Lt plain radiograph of the wrist | frontal projection | 547 x 1138 px 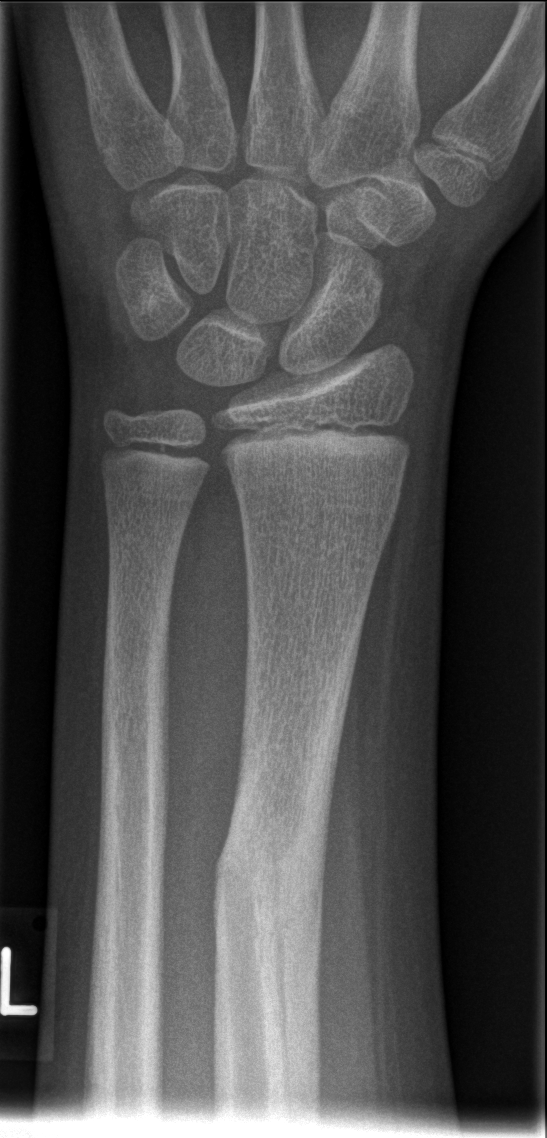 Bone fracture = 1 @ [x1=210, y1=772, x2=341, y2=1071]